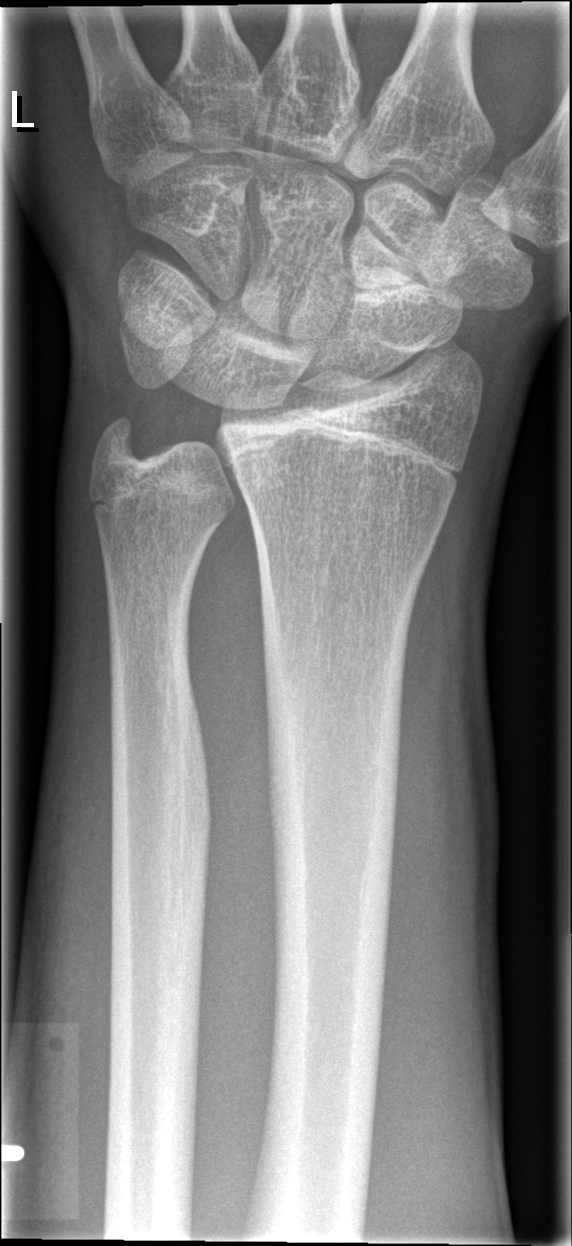

Frontal projection | left wrist radiograph | age 16.9 y, boy | initial study
Coordinates are [x1, y1, x2, y2] in image pixels. One bone anomaly at (left=337, top=208, right=452, bottom=313). No fracture annotation.